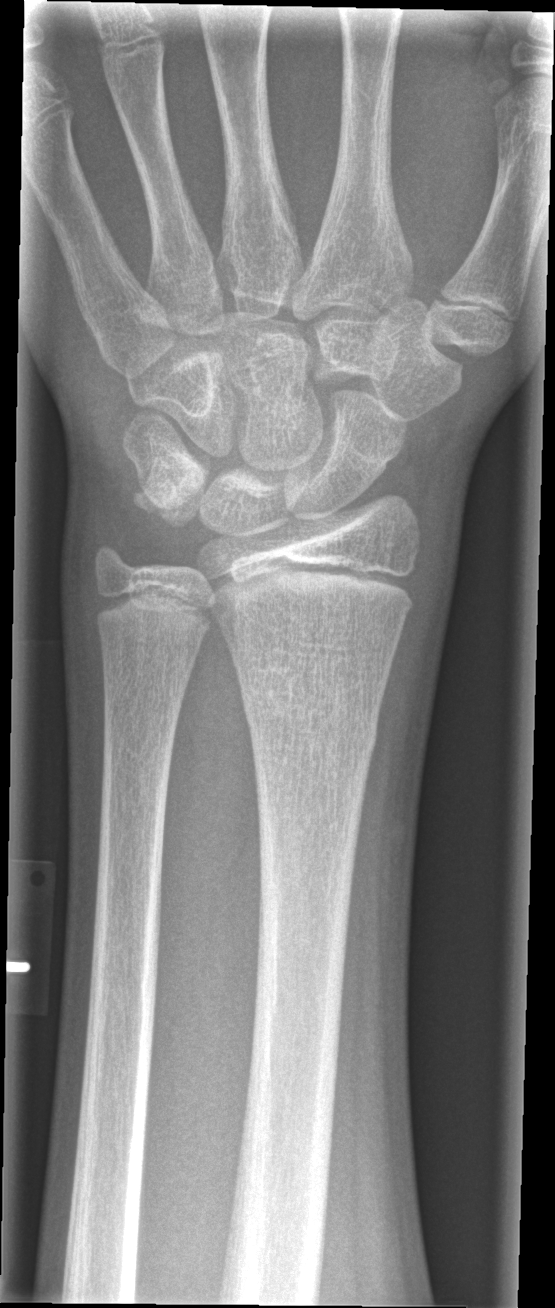
Left wrist plain radiograph of the wrist; PA/AP projection
(pixel coordinates, top-left origin, xyxy)
AO code = 23r-M/2.1
bone fracture = (234, 669, 384, 766)